Lt pediatric wrist radiograph, posteroanterior, pediatric patient (boy, age 11.9), image width 74.0 mm: 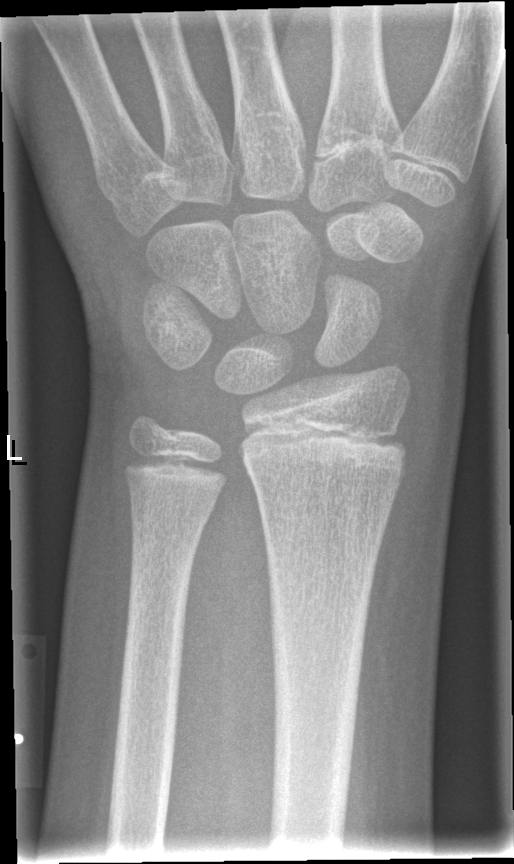 {
  "fracture": "none labeled"
}